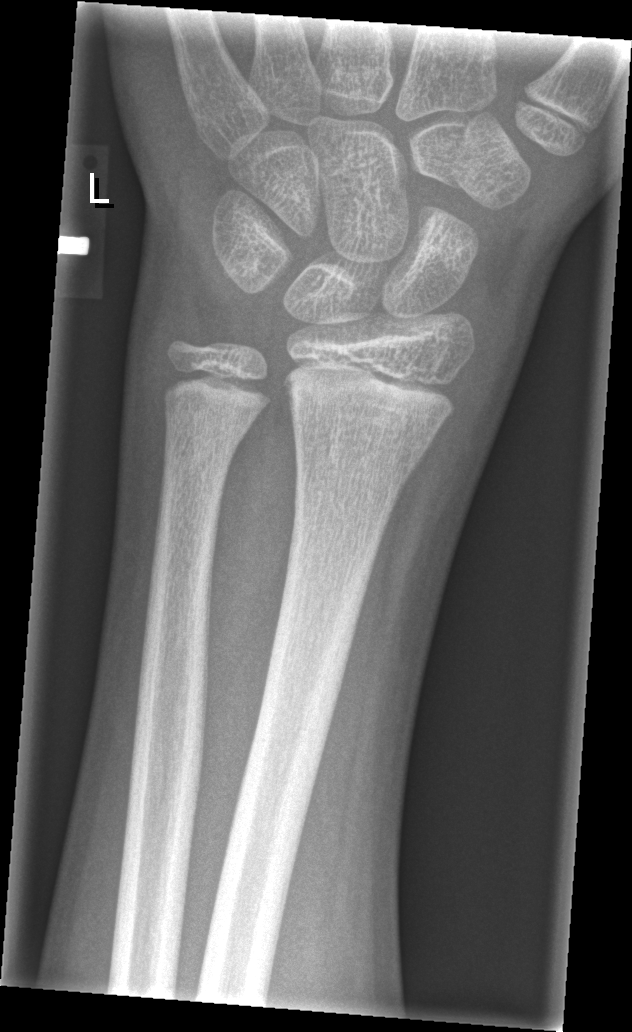

AP, left wrist radiograph, acquired on Siemens
FINDINGS: Fracture present, though not clearly seen in this view.